Lateral projection · left wrist XR · index exam · Siemens · image 70.1 mm wide · 487 by 866 pixels:

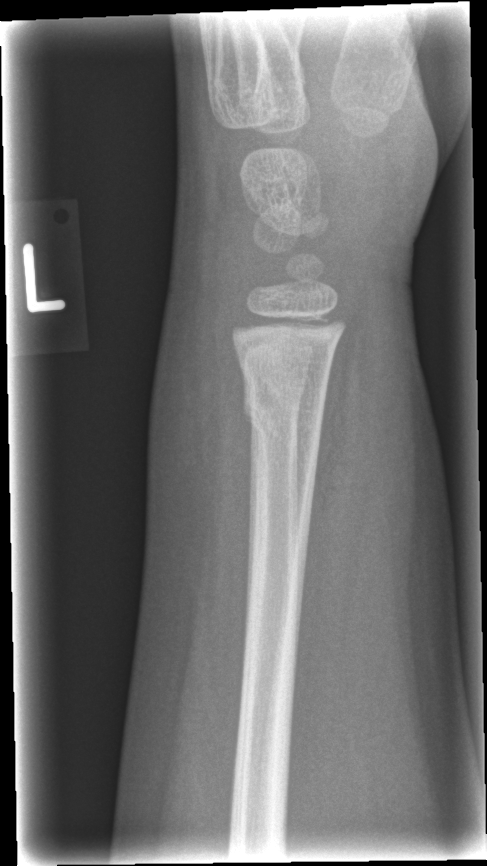 {"fracture": "237,370,328,439", "softtissue": "151,302,261,544", "ao": "23-M/2.1"}